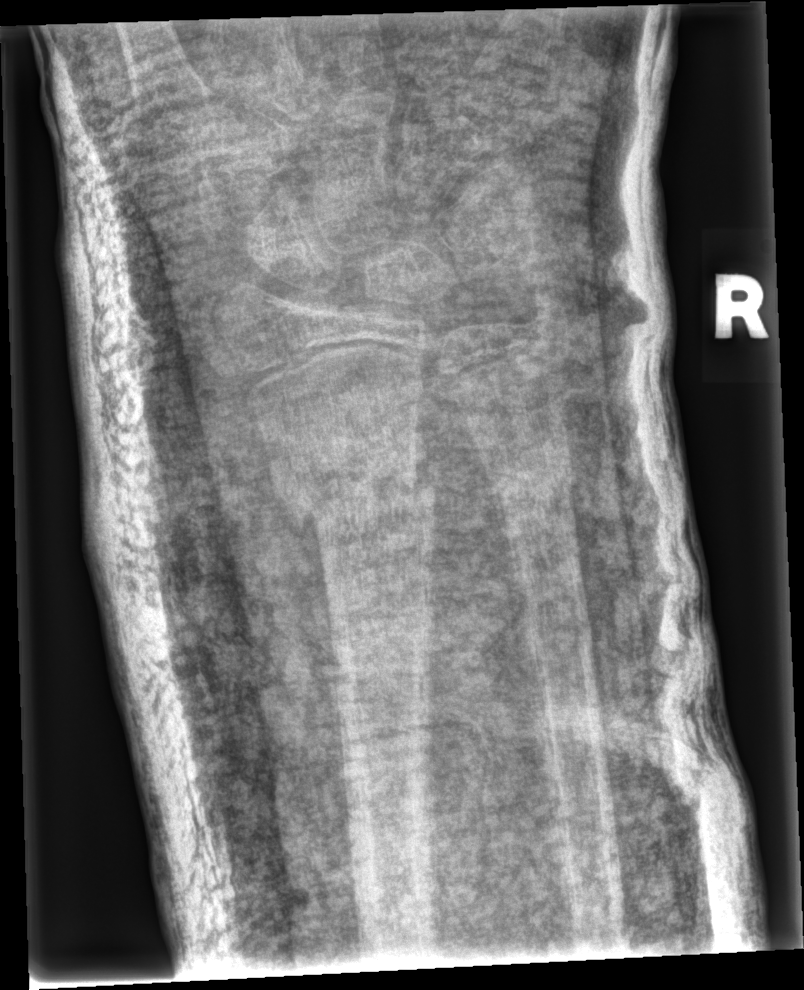
Right wrist XR · posteroanterior · pediatric patient (boy, age 13.7) · in cast · acquired on Siemens:
Findings: (pixel coordinates, top-left origin, xyxy) Two bone fractures at [x1=270, y1=458, x2=442, y2=544]; [x1=492, y1=440, x2=582, y2=518]. AO/OTA classification: 23-M/3.1.